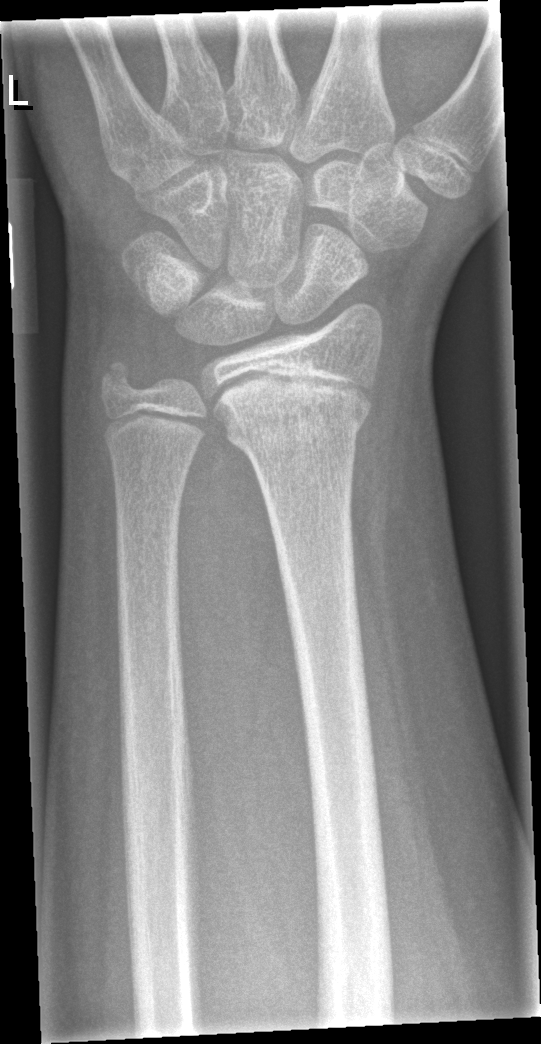
PA/AP projection · L pediatric wrist radiograph
(boxes as x1,y1,x2,y2 (top-left / bottom-right, pixel units))
fracture: [210, 379, 375, 442], [90, 353, 144, 406]